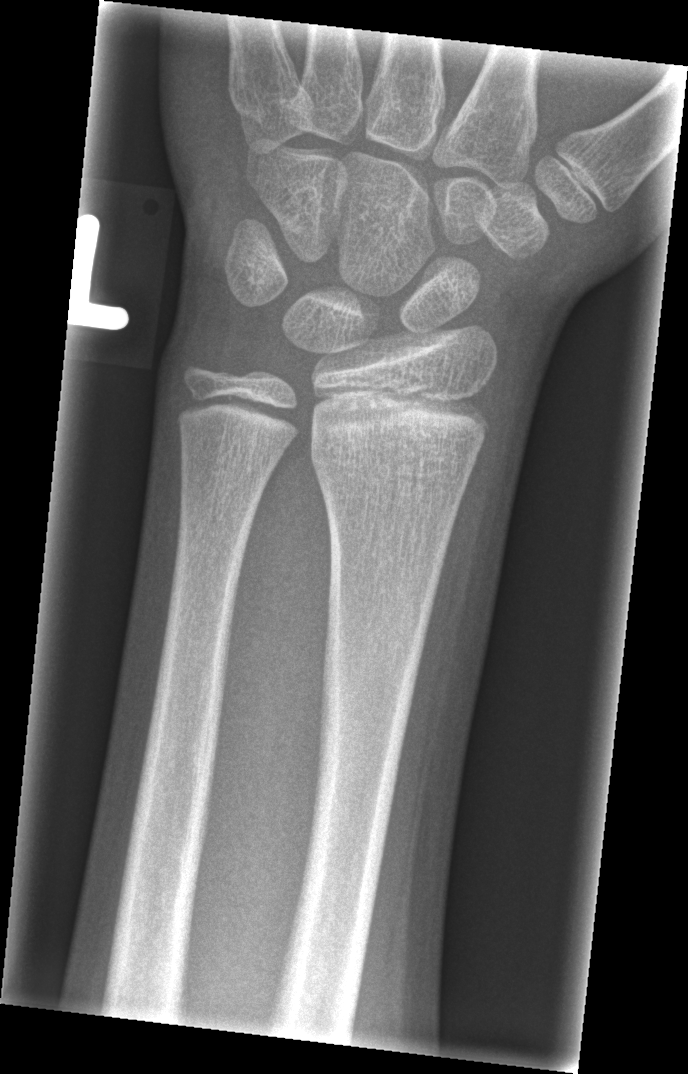 Left wrist radiograph | PA projection | age 12.1 y, male —
bone fracture = none labeled